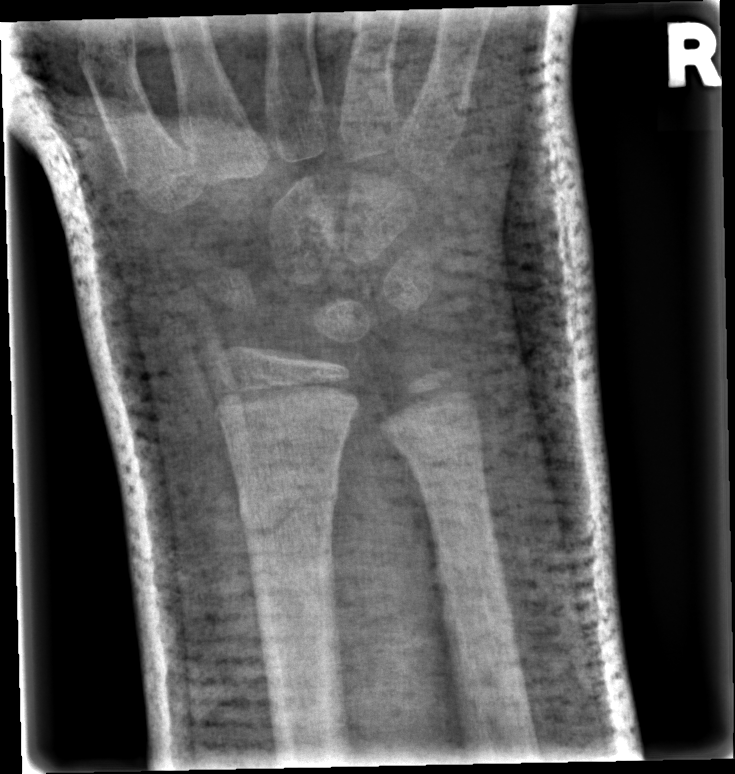 Rt wrist X-ray · PA projection · 6.6-year-old boy · follow-up · cast in situ
Fractures — bbox(386, 397, 487, 474) bbox(237, 483, 339, 540).